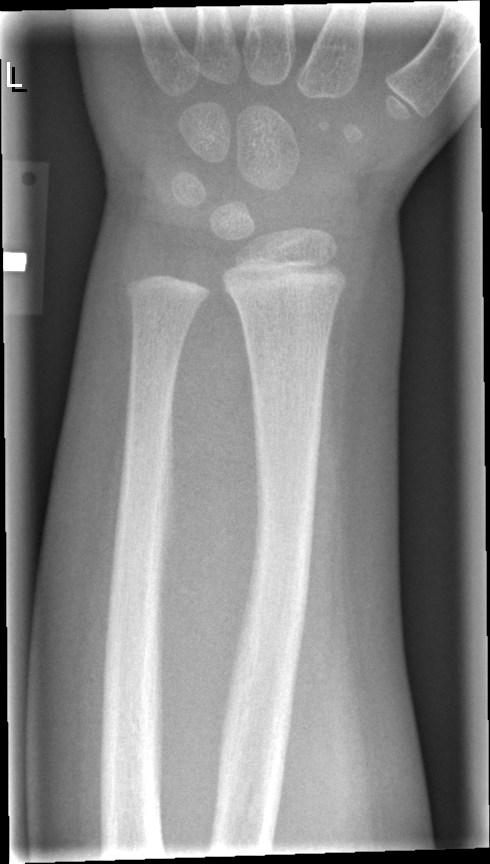
Frontal projection; L wrist XR; age 3.2 y, girl; initial study
Q: Locate any fractures.
A: No fracture annotation